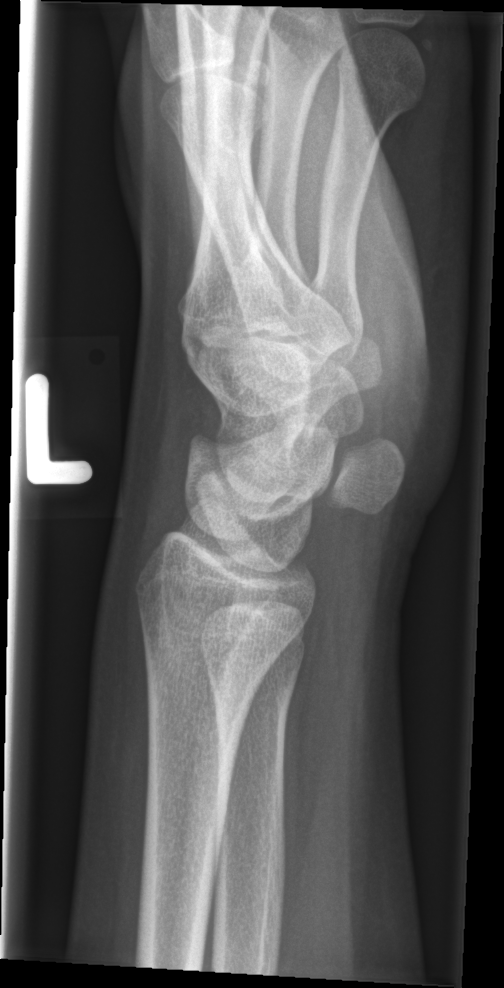 Lat view, Lt pediatric wrist radiograph
No fracture labeled.